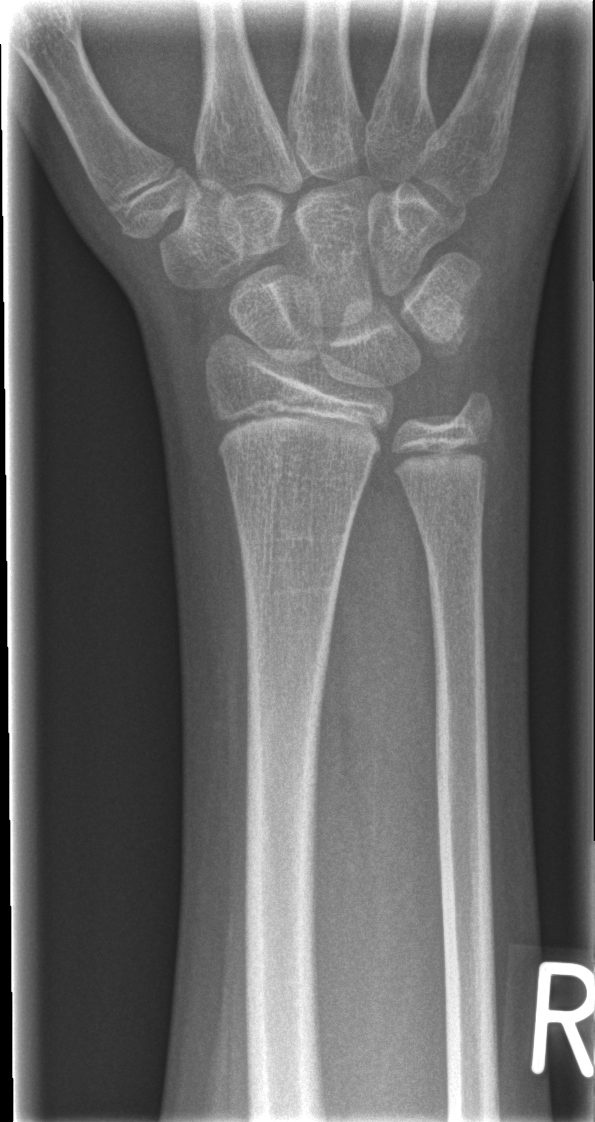

Posteroanterior · right pediatric wrist radiograph:
Findings: No fracture labeled.